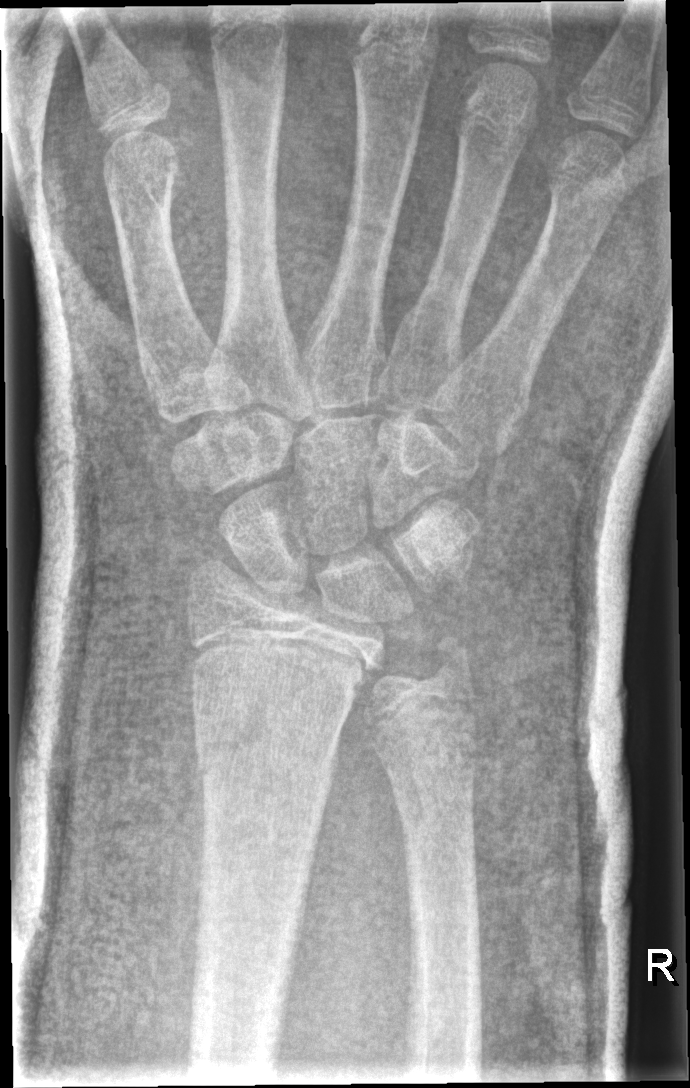 R wrist plain film; PA/AP:
(boxes as x1,y1,x2,y2 (top-left / bottom-right, pixel units))
Fracture = 2 @ 189 700 345 791 | 419 630 481 691
AO/OTA = 23r-M/3.1; 23u-M/2.1; 23u-E/7